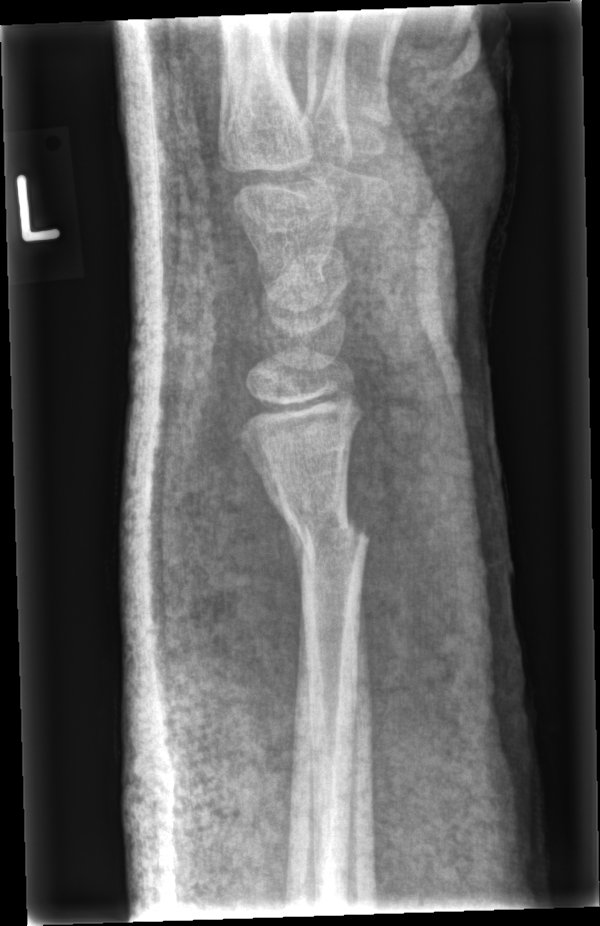

Lateral projection, Lt pediatric wrist radiograph, 8.6-year-old female, cast present, detector: Siemens —
FINDINGS — Bone fracture — <274,488>-<375,572>. AO code 23-M/3.1.